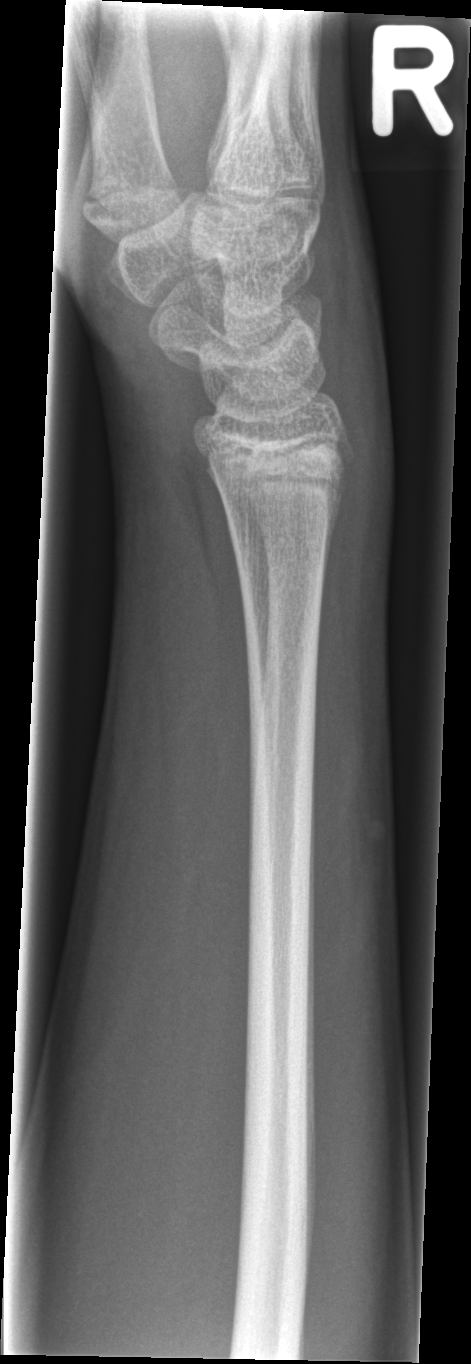 Lat view; right wrist X-ray; pediatric patient (female, age 11.7); acquired on Siemens; 471 by 1364 pixels
Fx: none.